Right wrist radiograph · PA/AP projection —
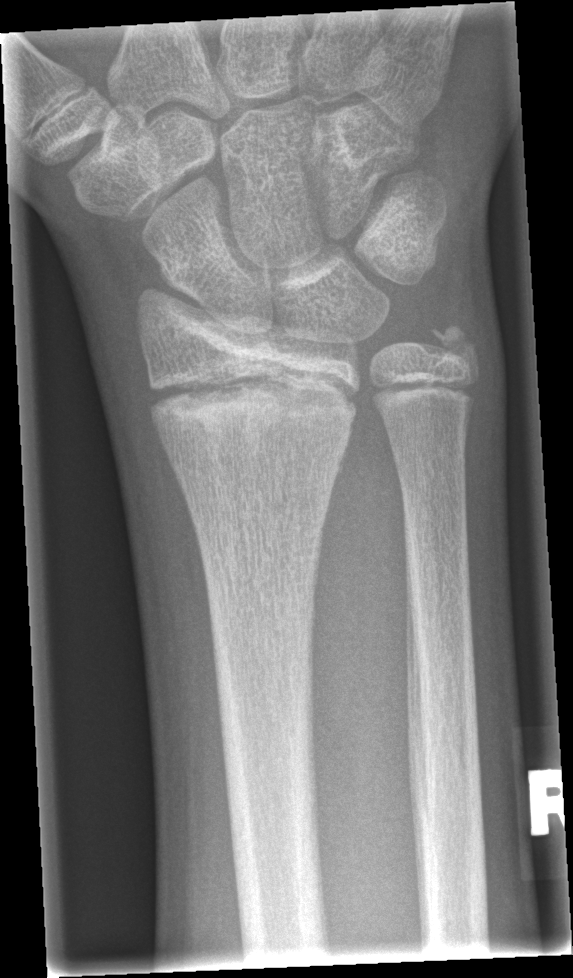

Osteopenic. Fractures — [143, 364, 363, 438]; [420, 315, 484, 375]. AO/OTA classification: 23r-E/2.1; 23u-E/7.